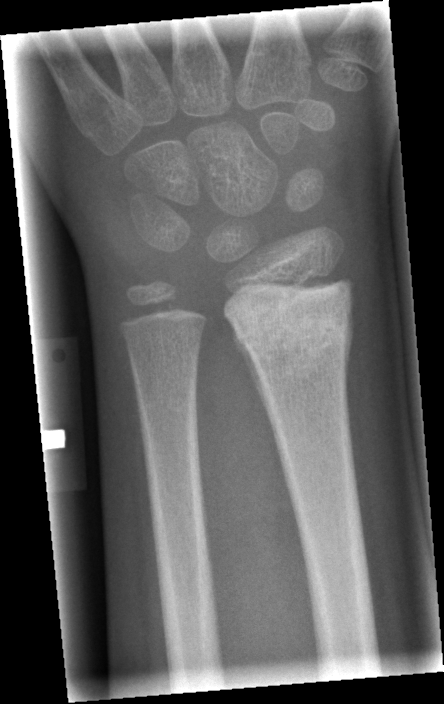

AP projection; L plain radiograph of the wrist
Findings: (boxes as x1,y1,x2,y2 (top-left / bottom-right, pixel units)) Fracture identified at (225, 283, 351, 378). Osteopenia. Periosteal thickening identified at (233, 333, 271, 423); (344, 306, 354, 383).